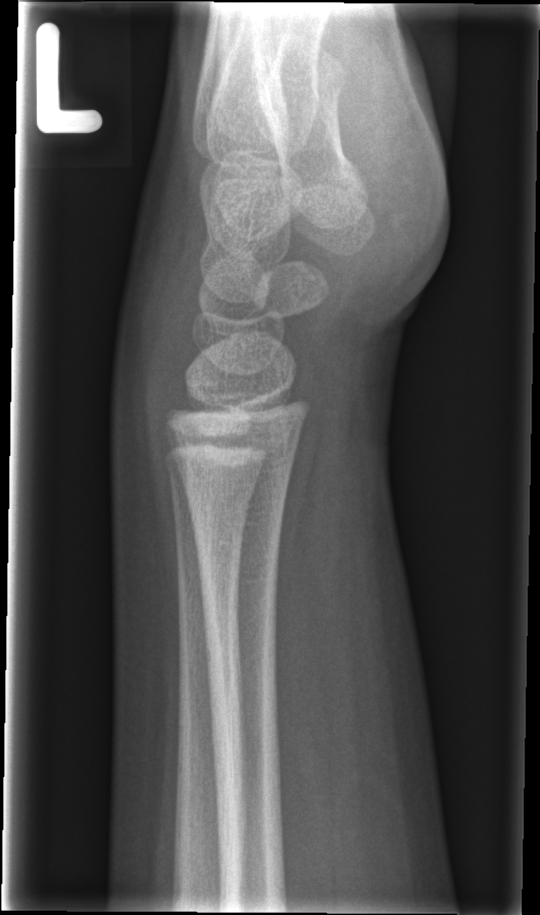 Lateral view | Lt pediatric wrist radiograph | presentation radiograph —
fracture = none labeled